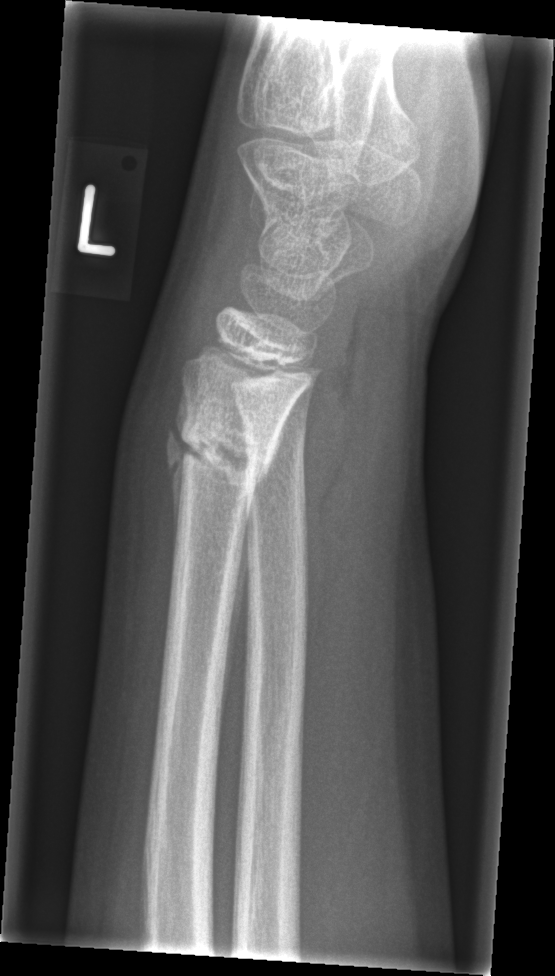
Left wrist radiograph; lateral view; girl, 8 yo; acquired on Siemens; 555x976:
FINDINGS — (boxes as x1,y1,x2,y2 (top-left / bottom-right, pixel units)) Fracture: <165,408>-<281,506>. One periosteal reaction at <163,391>-<201,609>.